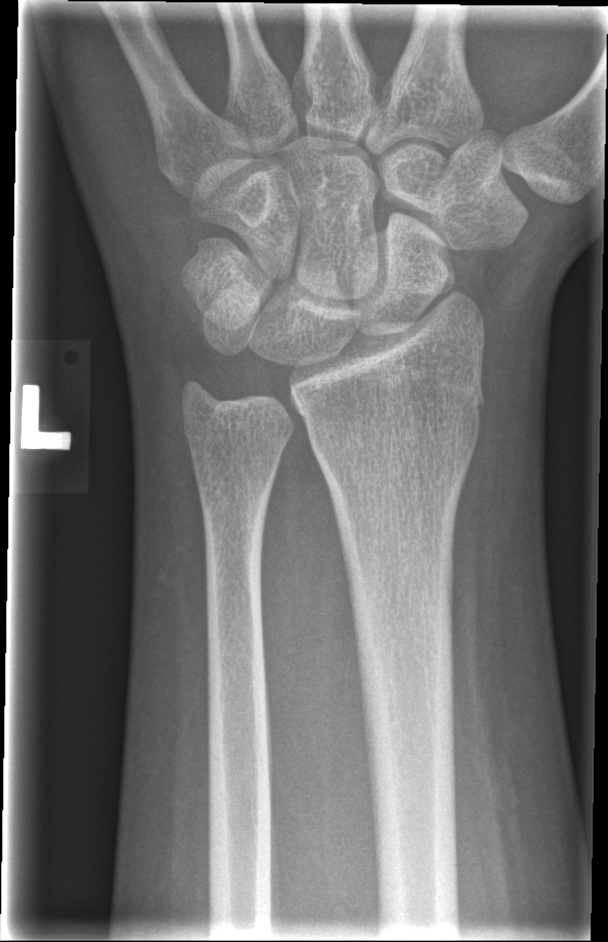
PA/AP projection | left wrist radiograph | 608 by 942 pixels.
Q: Fracture present?
A: No Fx annotated